Left pediatric wrist radiograph; frontal — 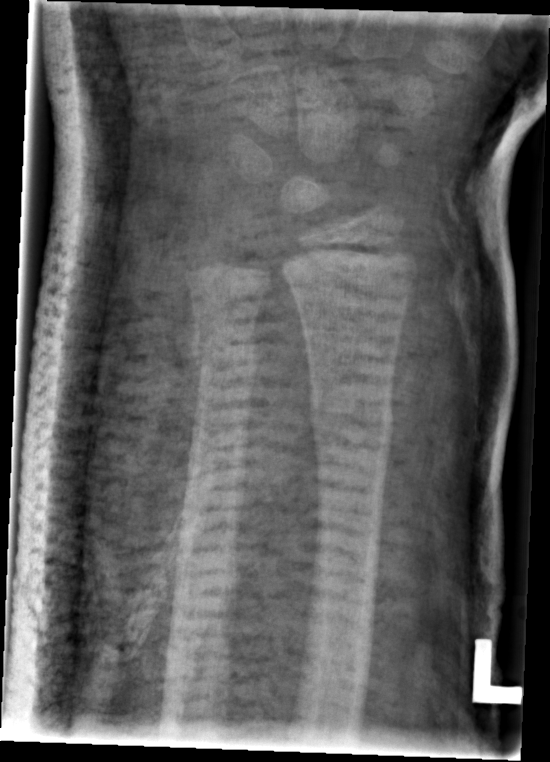
  # bounding boxes in image-pixel xyxy
  ao: 23r-M/2.1; 23u-M/3.1
  fracture: 2 @ <305,389>-<397,456>, <190,332>-<264,381>